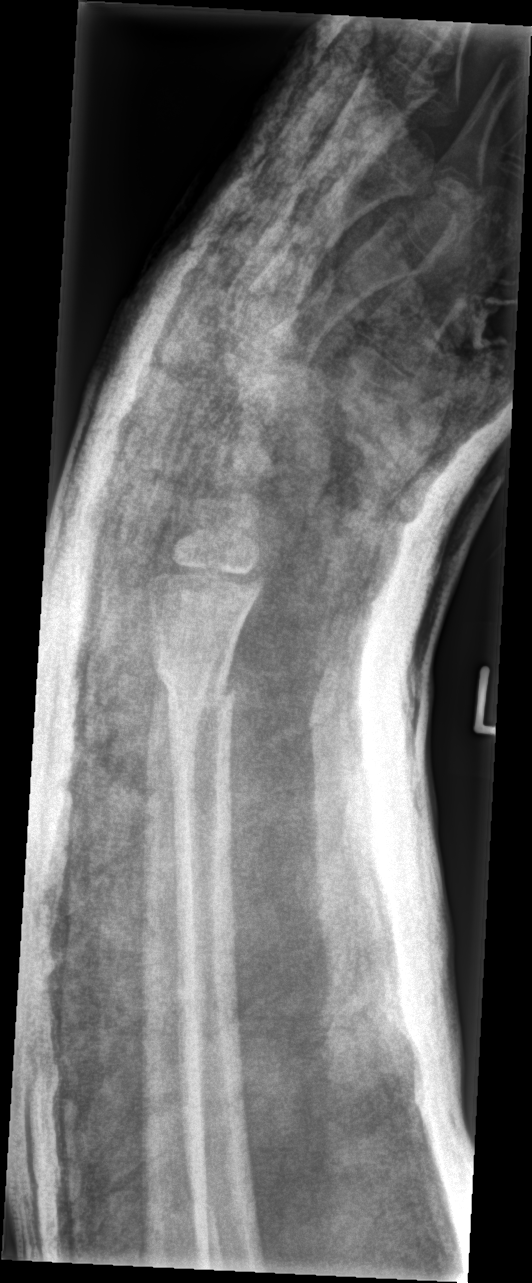
Lateral projection; Lt wrist radiograph; cast in situ.
* Boxes as x1,y1,x2,y2 (top-left / bottom-right, pixel units).
* One bone fracture at [153, 666, 246, 727].